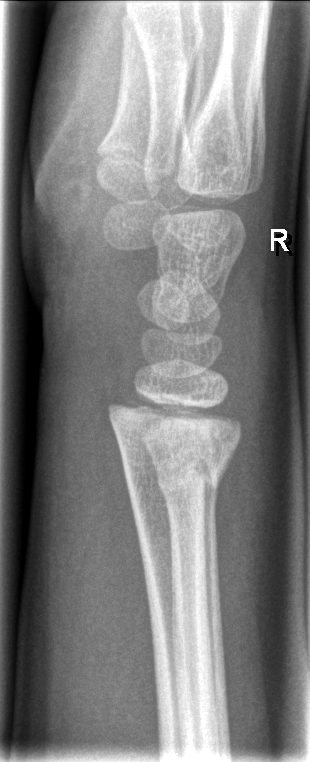 Rt pediatric wrist radiograph | lateral projection | age 7.5 y, female | presentation radiograph | Siemens | image 44.6 mm wide —
Findings: Two Fx at 120 440 230 493; 152 455 226 503. AO code 23r-M/3.1; 23u-M/2.1.